Rt pediatric wrist radiograph, lat view — 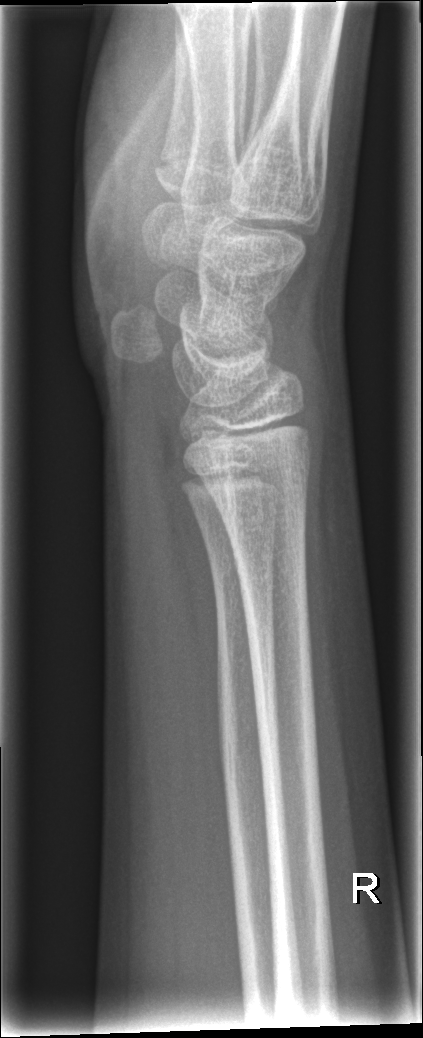

Fracture = none labeled